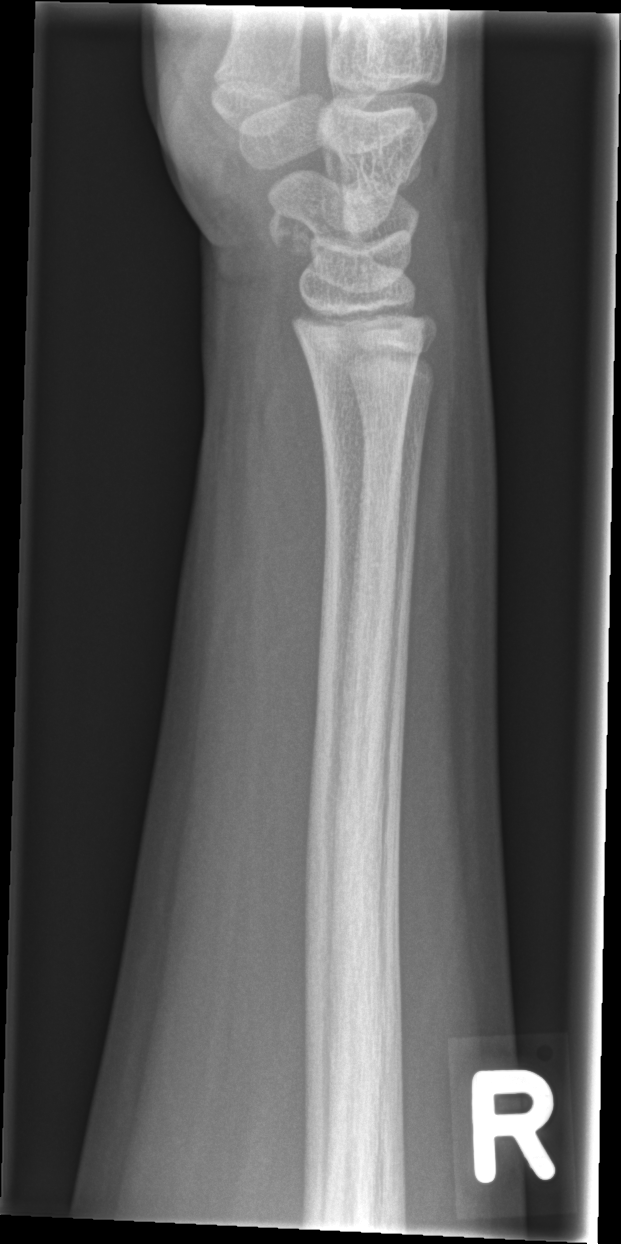
R plain radiograph of the wrist, lat view, 621x1244 —
Pronator quadratus fat-pad sign identified at bbox(253, 290, 329, 700).
Fx: none.